PA/AP projection · Lt plain radiograph of the wrist · 4.5y M — 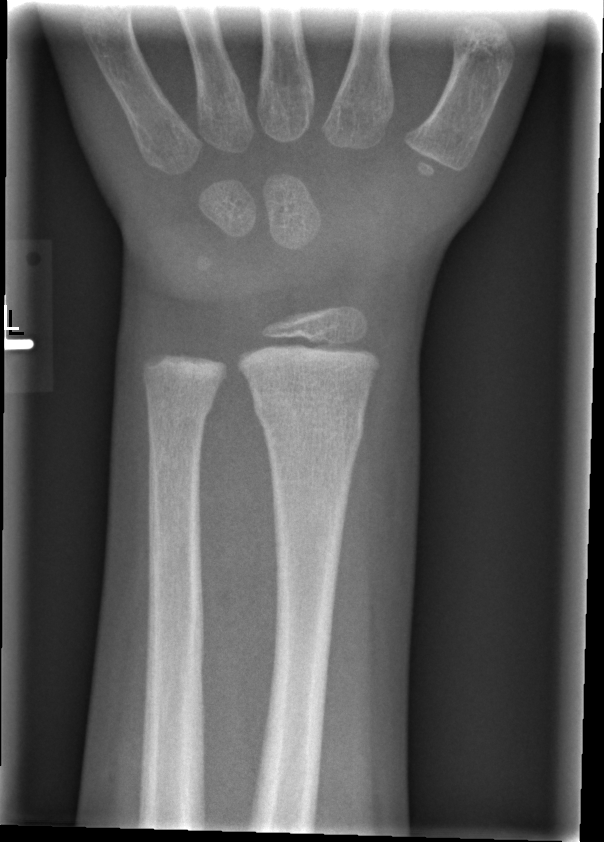 - Coordinates are [x1, y1, x2, y2] in image pixels.
- Fx — (left=250, top=397, right=368, bottom=448), (left=142, top=385, right=218, bottom=428).
- Fracture classified AO/OTA 23-M/2.1.